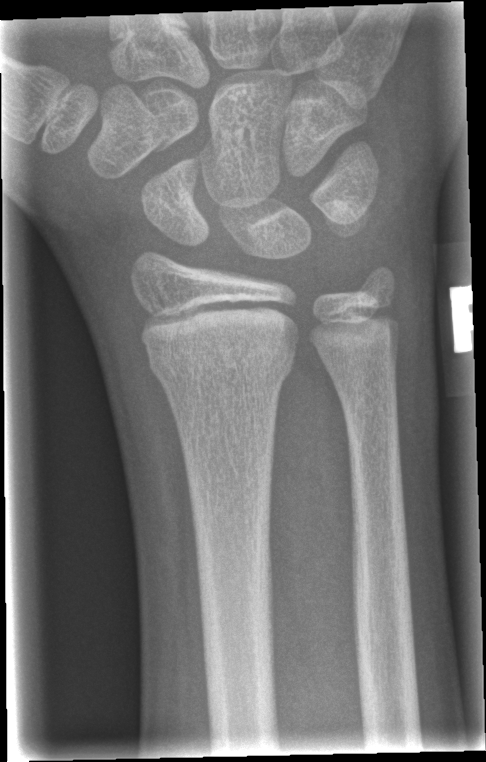 Right wrist radiograph; frontal projection; initial study; acquired on Siemens:
{"_coords": "pixel coordinates, top-left origin, xyxy", "ao": "23r-M/2.1", "fracture": "1 @ 144 329 301 394"}